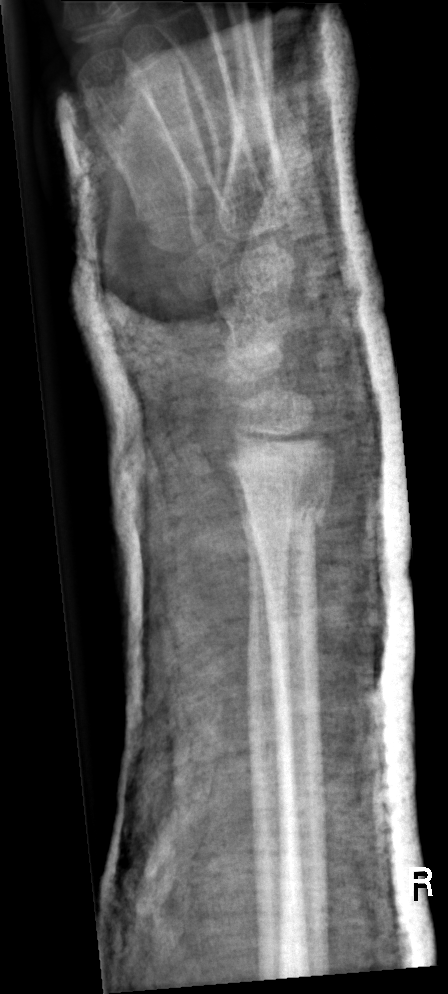
Right wrist X-ray, lateral, cast in situ, image size 448x994 —
{"_coords": "pixel coordinates, top-left origin, xyxy", "fracture": "234 482 334 542", "ao": "23r-M/3.1; 23u-M/2.1"}